Lateral, Rt wrist XR, 15.1-year-old male, in cast

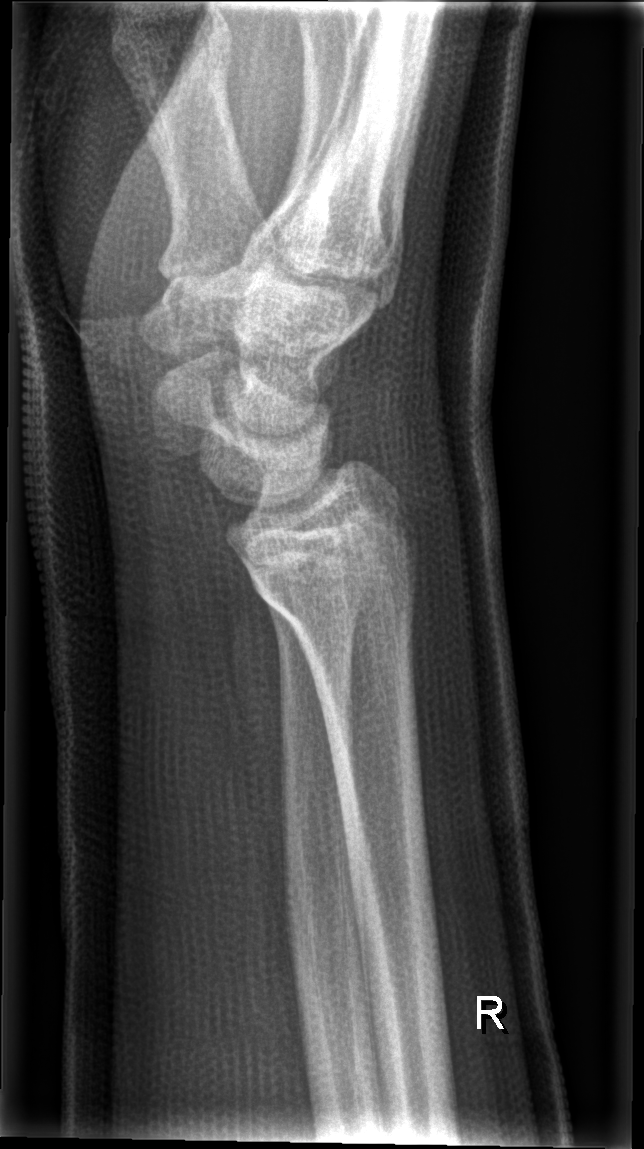

bone fracture = 1 @ [x1=250, y1=525, x2=423, y2=646]